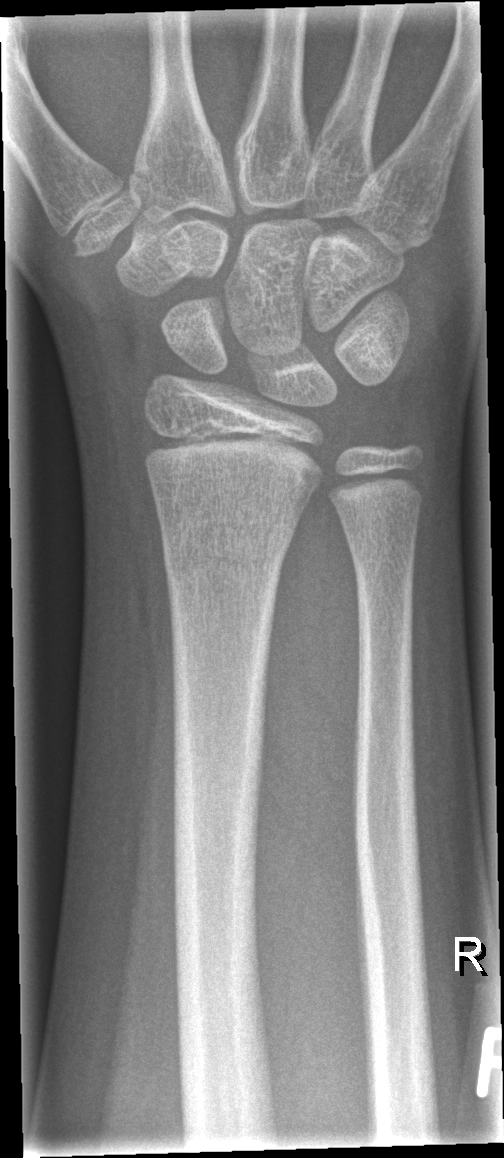

Frontal projection | right pediatric wrist radiograph
AO/OTA = 23r-M/2.1
bone fracture = 1 @ [x1=158, y1=524, x2=294, y2=591]